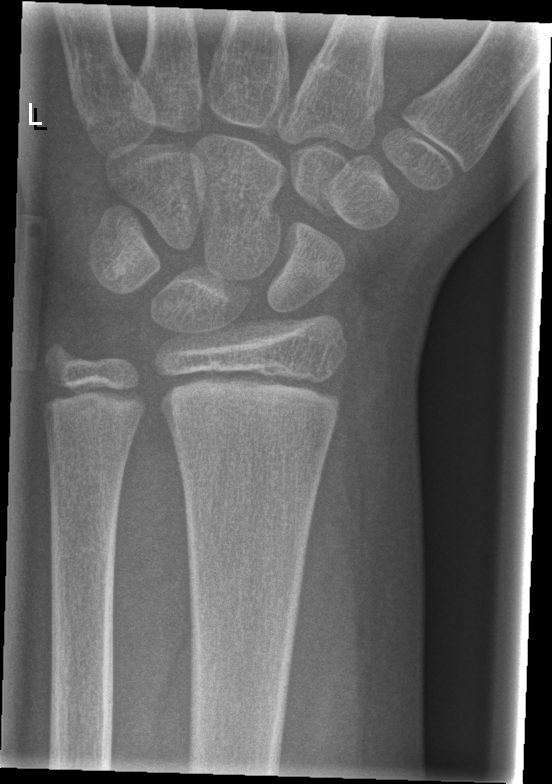 Left wrist plain film, AP view, pediatric patient (boy, age 10.5) —
Fracture: present but not clearly seen in this view